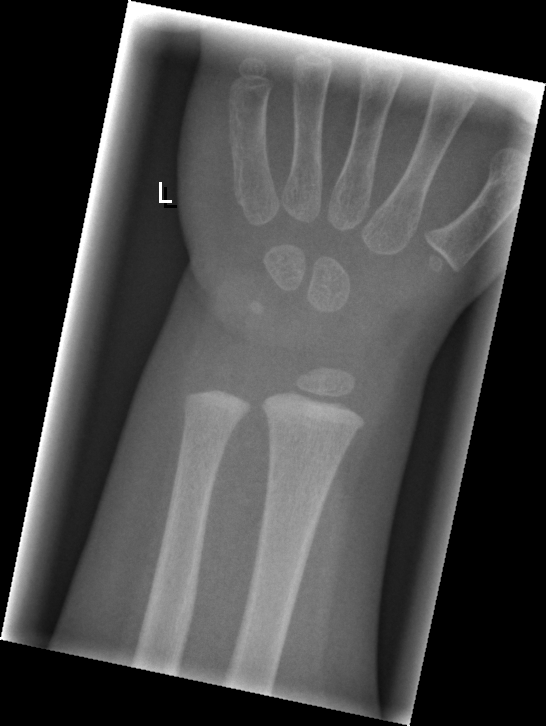 Frontal, Lt plain radiograph of the wrist, image 78.6 mm wide.
FINDINGS — No fracture bounding box.